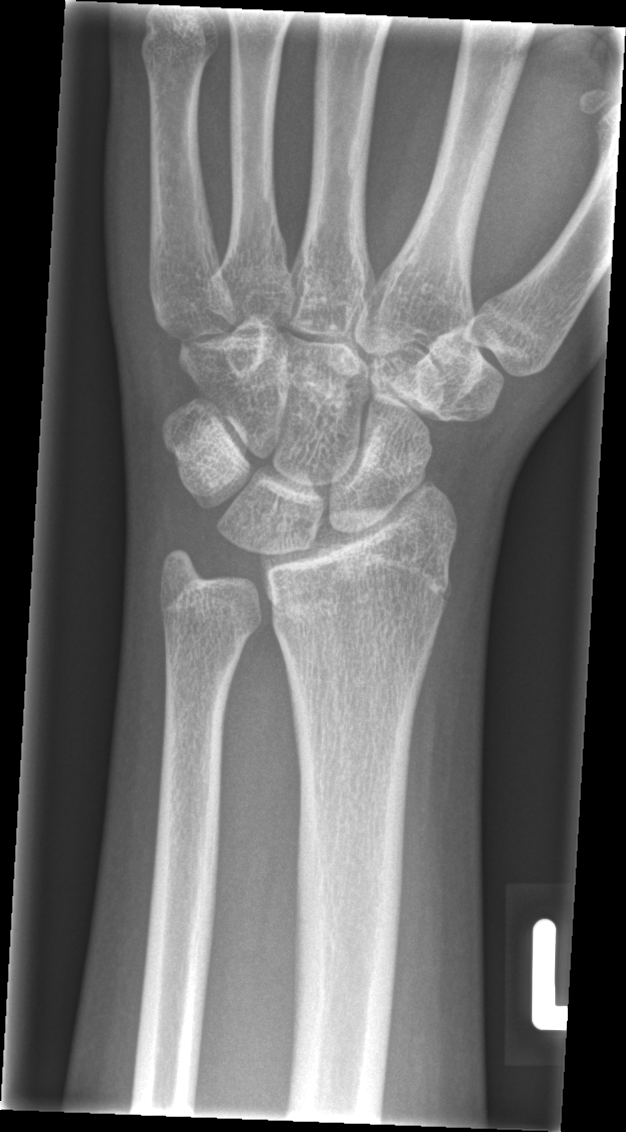
PA/AP, left wrist radiograph, pediatric patient (female, age 15.6), image size 626x1132.
No fracture bounding box.